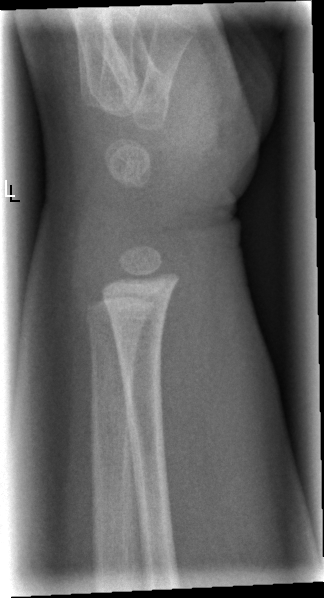

Lat; left wrist plain film
Findings: Fracture: none labeled.